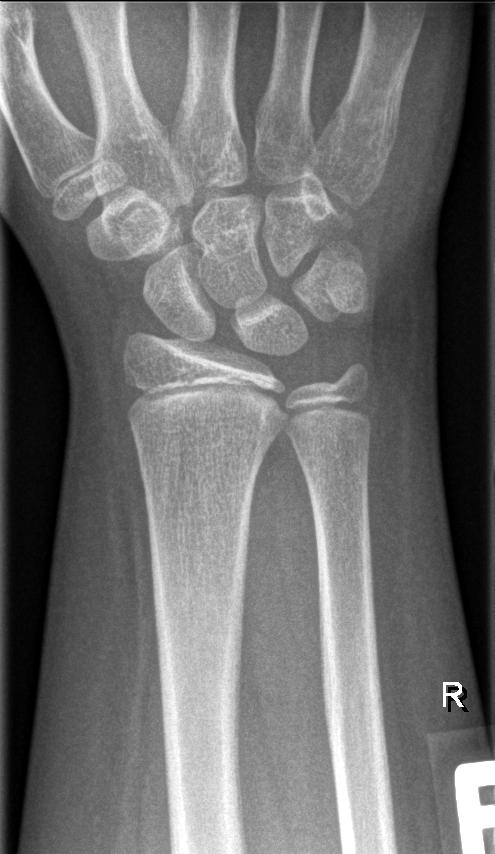
Rt wrist plain film, frontal projection, presentation radiograph, 495 x 854 px:
Findings: Fracture: none labeled.